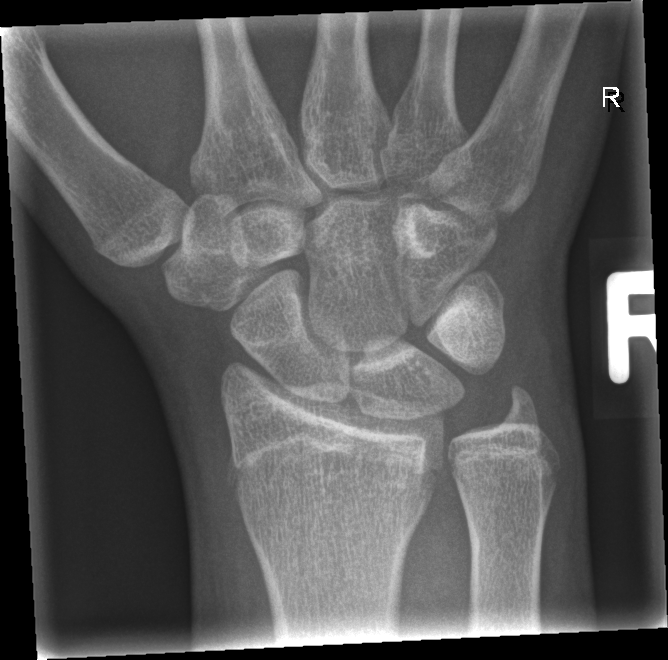
Posteroanterior view; Rt pediatric wrist radiograph; female, 14.9 yo.
Fx: none.